Lat view, left wrist plain radiograph of the wrist.
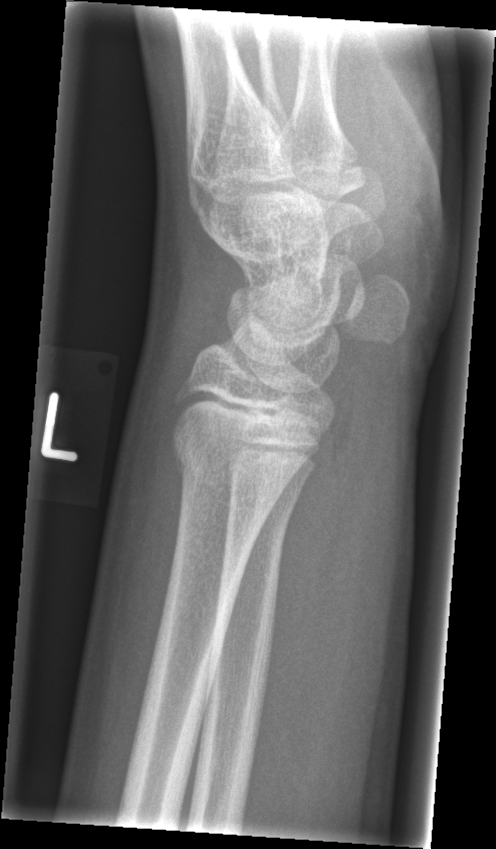
Boxes as x1,y1,x2,y2 (top-left / bottom-right, pixel units). One fracture at <168,418>-<293,500>.